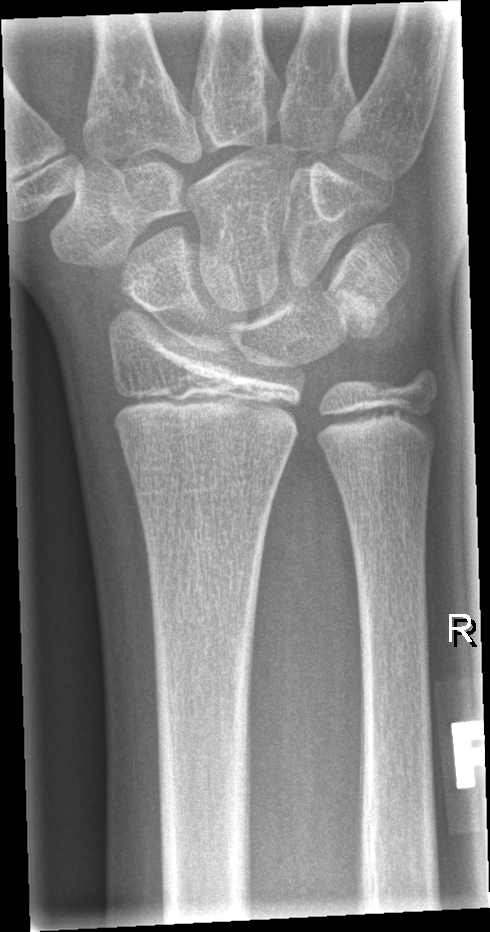
AP projection | right wrist radiograph | 13.2y M | presentation radiograph —
Fracture: none labeled.